PA projection, left wrist XR, 10.9y F, initial study —
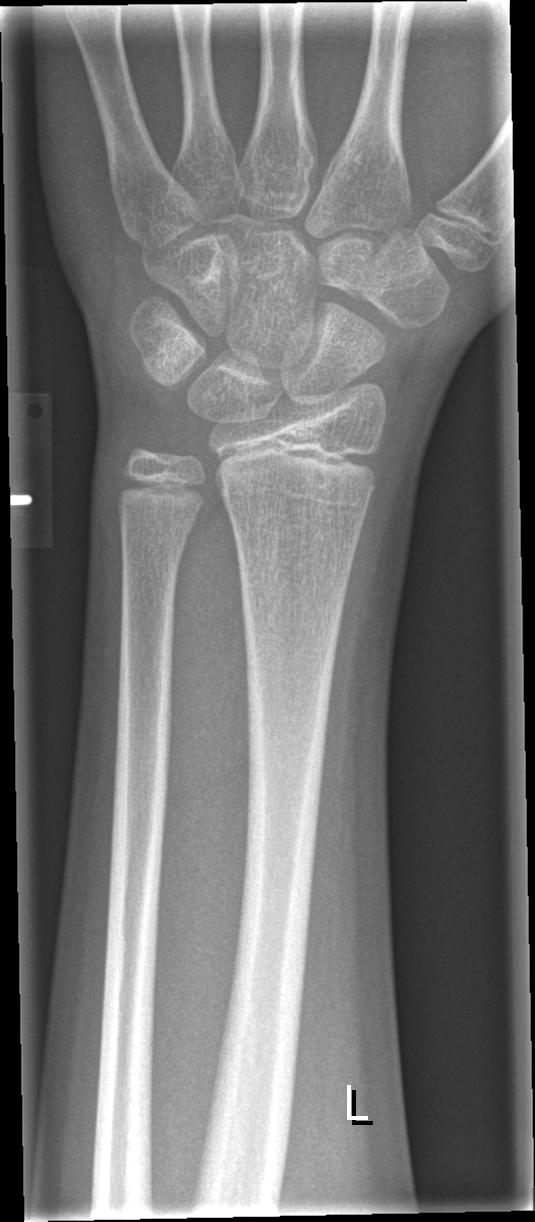
FINDINGS — No Fx annotated.